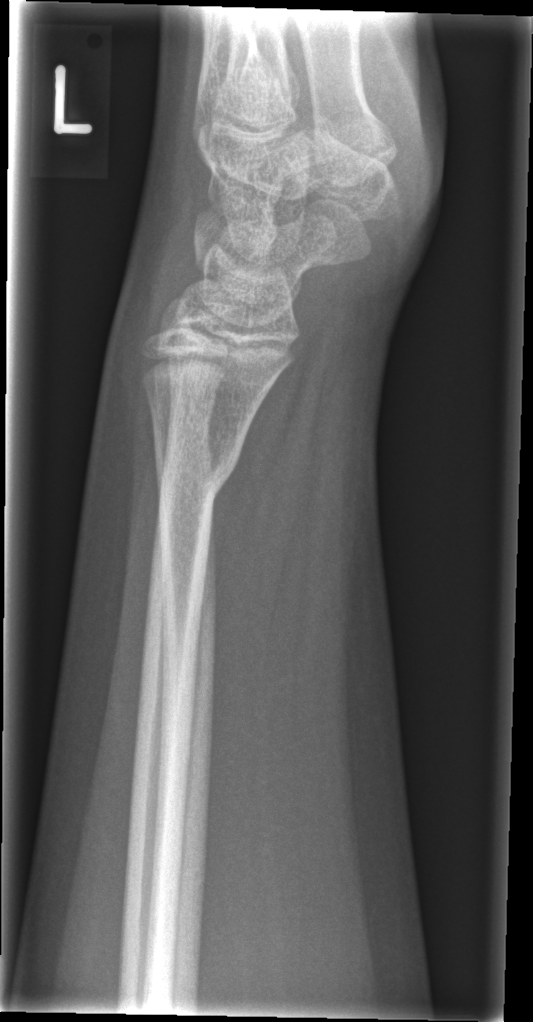 Lateral projection; Lt plain radiograph of the wrist; detector: Siemens.
Fracture identified at [x1=158, y1=442, x2=242, y2=502]. AO/OTA classification: 23r-M/2.1.